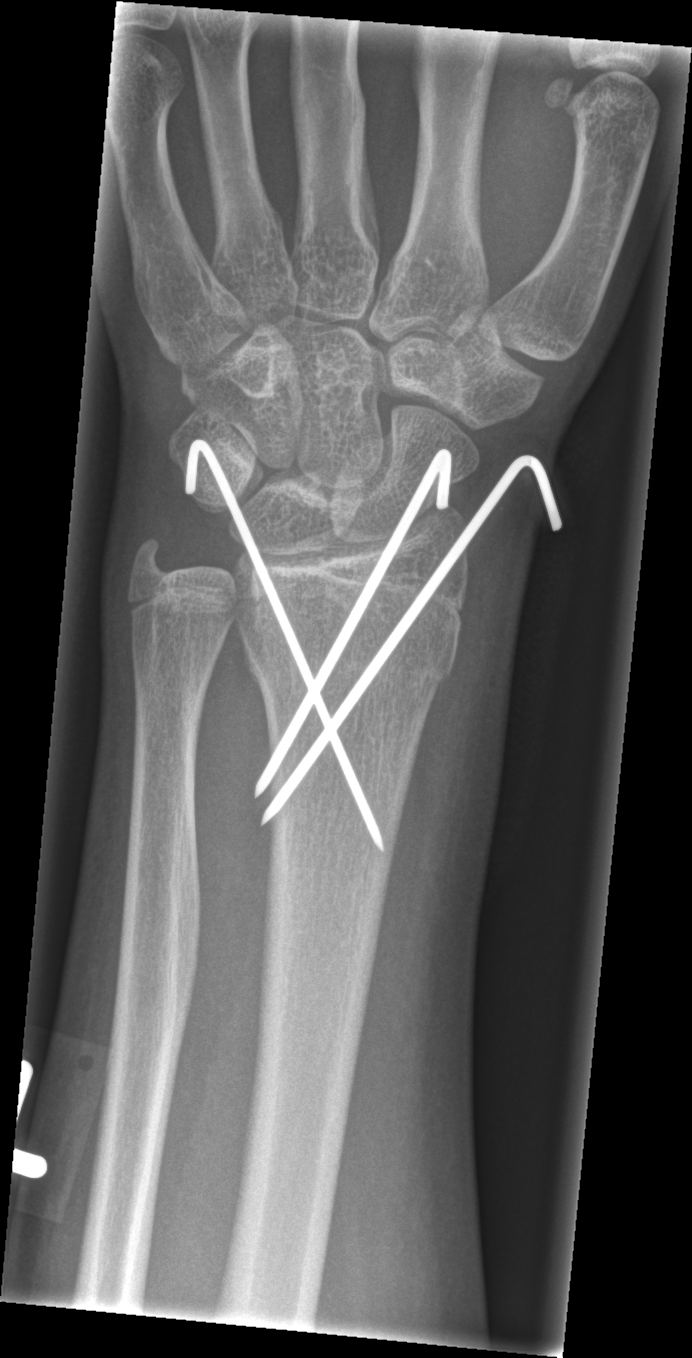
AP view · L pediatric wrist radiograph · pediatric patient (girl, age 14.6)
(coordinates are [x1, y1, x2, y2] in image pixels)
Metallic hardware: 1 @ 185,440,565,854
Fracture: 1 @ 239,637,463,695
AO code: 23r-M/3.1